Frontal view, L wrist plain film, Siemens.

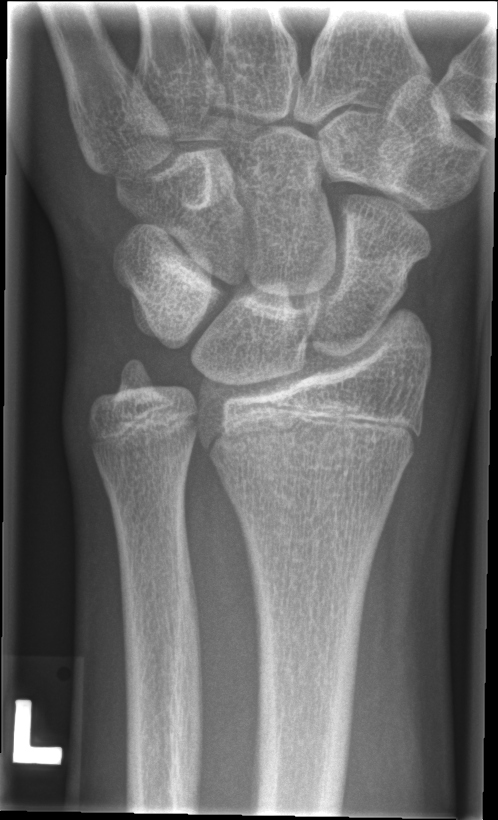
Fx present but not clearly seen in this view. AO code 23r-M/2.1.